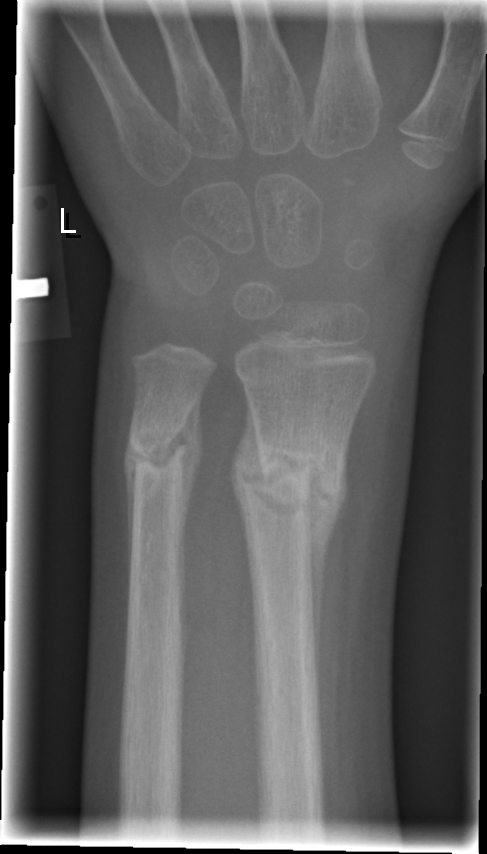

AP projection; Lt wrist radiograph; 6.9-year-old male; follow-up; image 70.1 mm wide —
Boxes as x1,y1,x2,y2 (top-left / bottom-right, pixel units).
Bone fractures — <236,438>-<349,533> <122,419>-<203,488>.
Periosteal new bone identified at <308,451>-<349,692>, <226,385>-<268,606>, <179,383>-<206,550>, <120,429>-<141,603>.
Osteopenic.